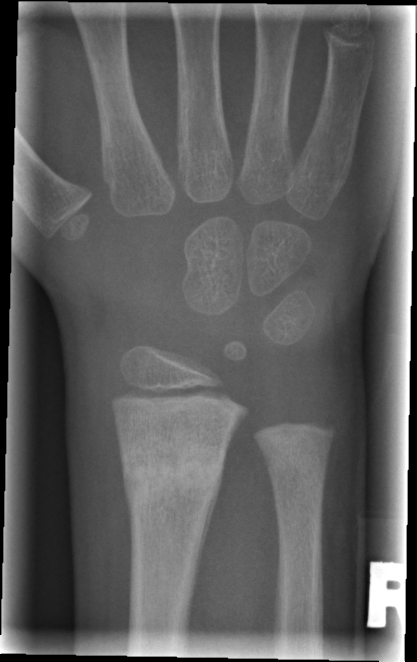 Right wrist radiograph · posteroanterior · 417 by 662 pixels:
• Decreased bone density (osteopenia).
• One fracture at (117, 451, 229, 522).